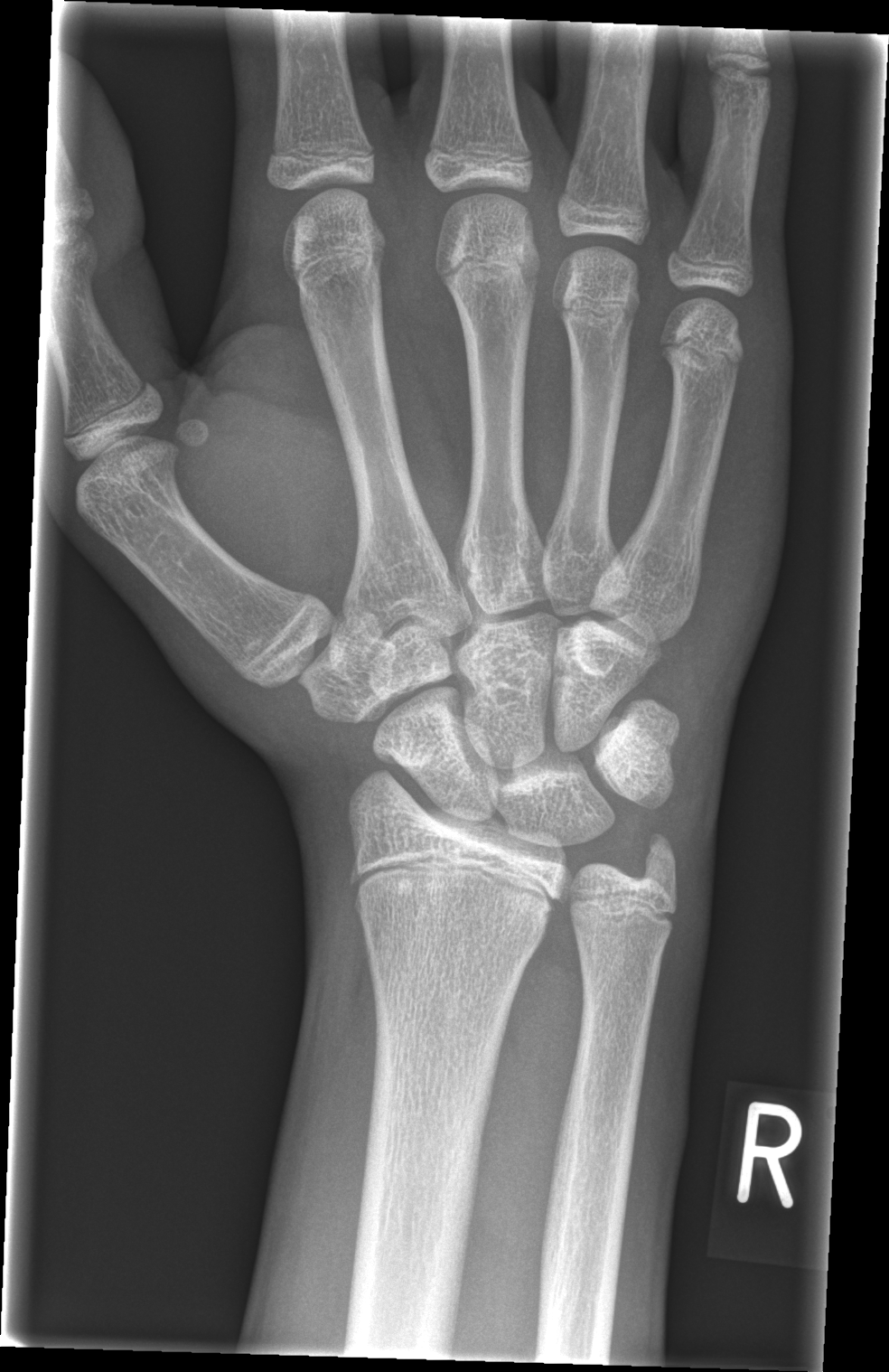 PA view | R wrist XR | 17.1y M | image size 889x1372
- One bone fracture at bbox(624, 828, 683, 901).